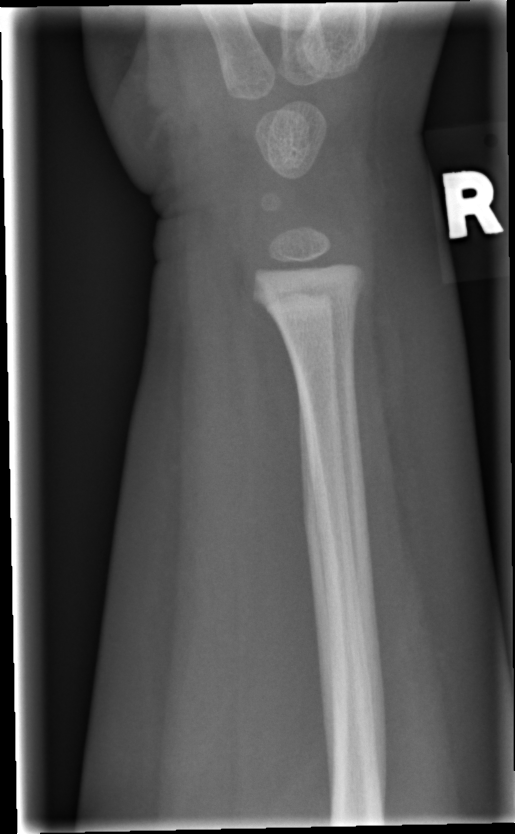
Lateral view · R pediatric wrist radiograph · boy, 2.3 yo:
No fracture annotation.